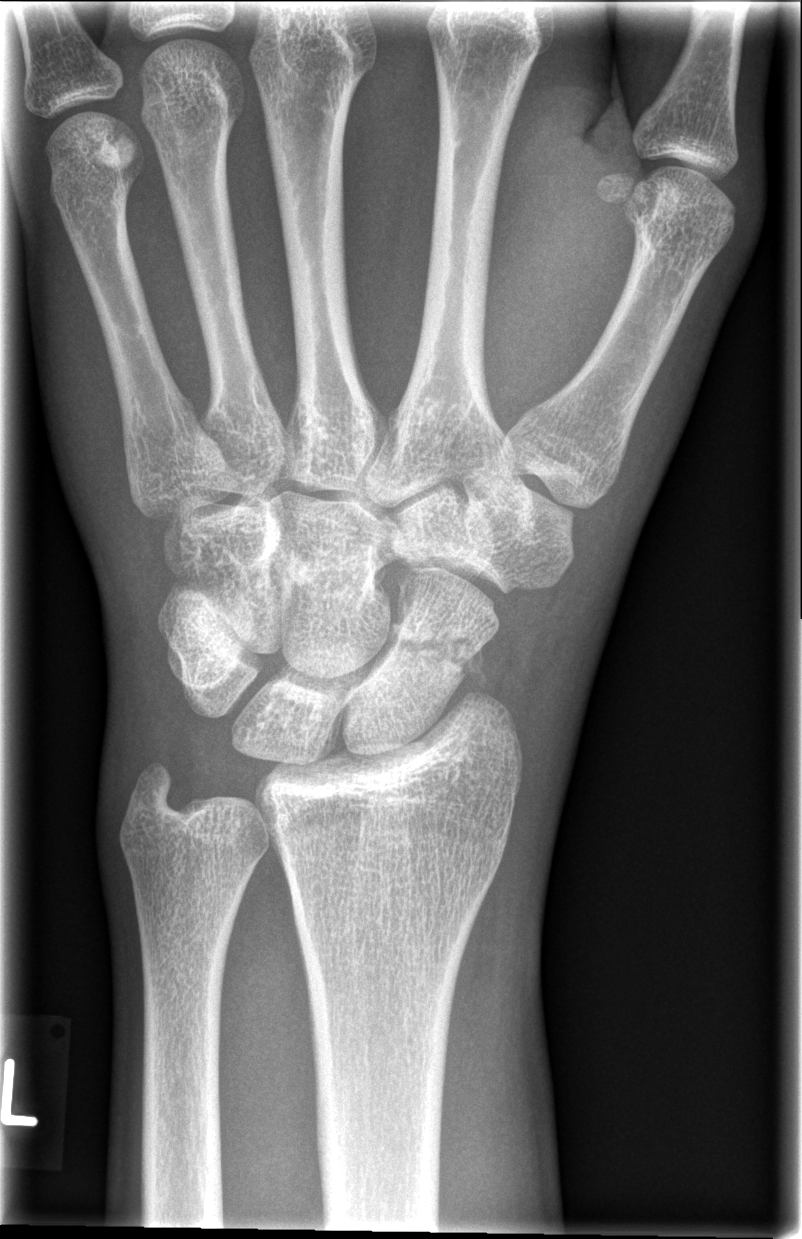
Posteroanterior projection; left wrist pediatric wrist radiograph; age 17.8 y, male; image size 802x1239.
Boxes as x1,y1,x2,y2 (top-left / bottom-right, pixel units). AO code 72B(b). Fx identified at [368, 617, 492, 692].